Right wrist pediatric wrist radiograph; posteroanterior projection; 12.5-year-old female

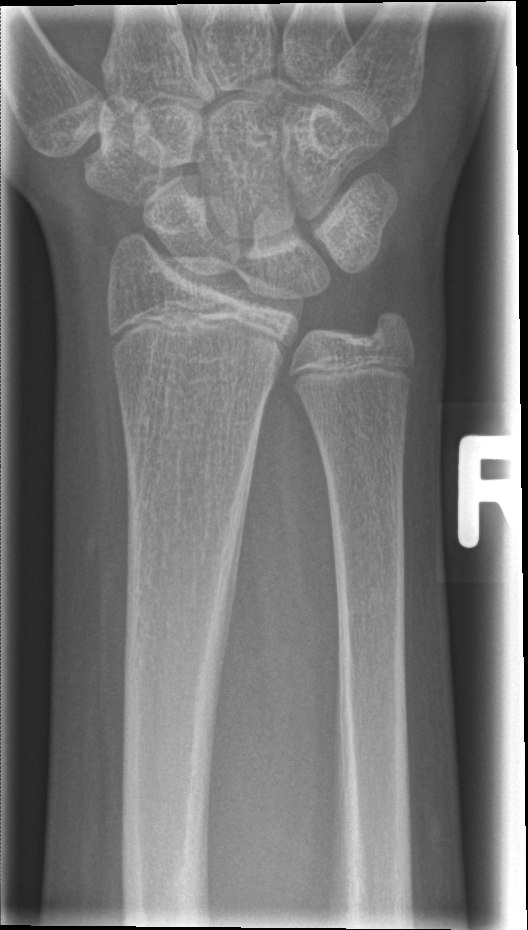

* Fracture: none labeled.